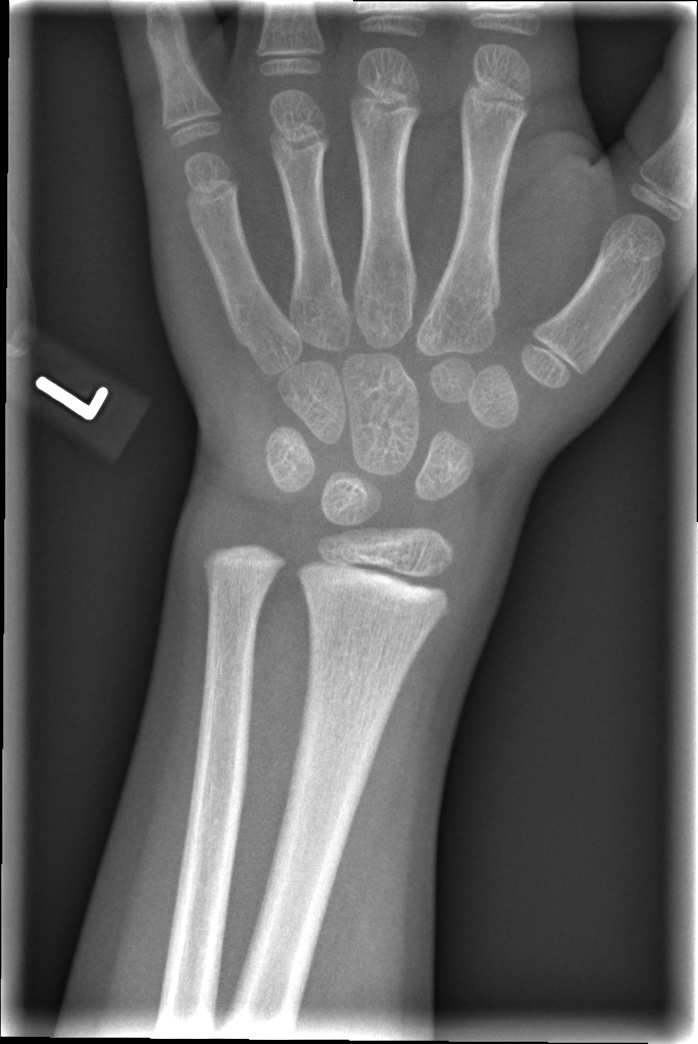
PA view; left wrist XR; 7.1y M; image 100.5 mm wide.
FINDINGS — Fx: none.